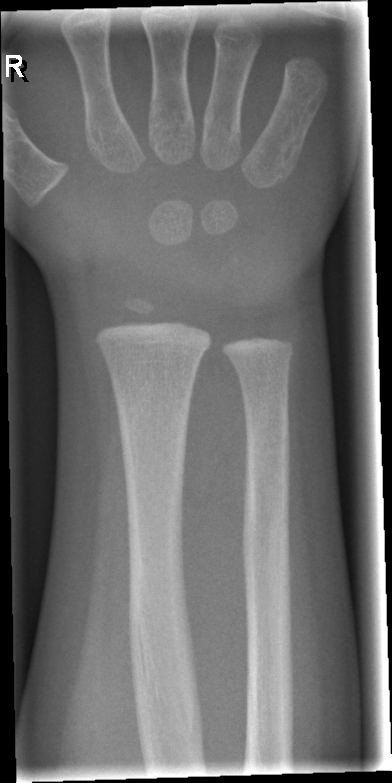

Rt wrist plain film; PA view; detector: Siemens; image 56.4 mm wide; image size 392x783:
Q: Fracture present?
A: Fracture: none labeled